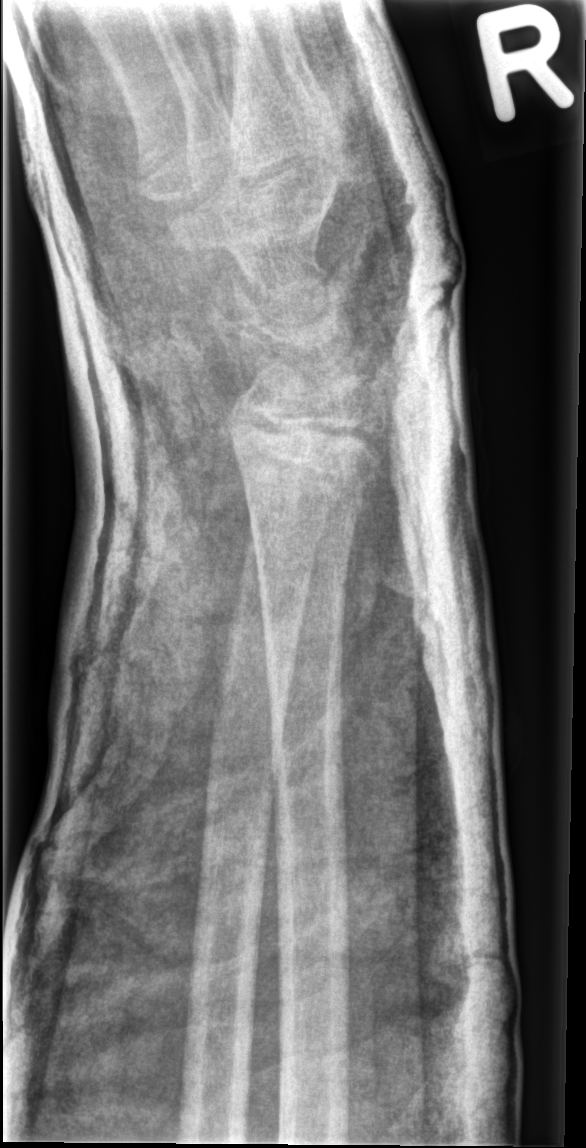
Lateral projection; Rt wrist radiograph; 11.5-year-old female; in cast; 586 x 1148 px.
* Coordinates are [x1, y1, x2, y2] in image pixels.
* Fracture — (left=212, top=398, right=388, bottom=509).
* AO code 23r-E/2.1.